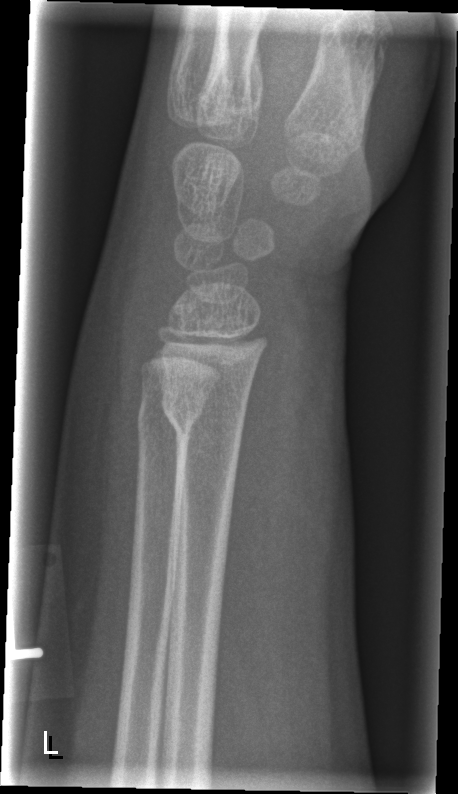

Lateral · left wrist XR —
AO code 23-M/2.1. Fracture: bbox(158, 393, 251, 445); bbox(133, 390, 207, 447). One soft tissue abnormality at bbox(223, 303, 353, 628).